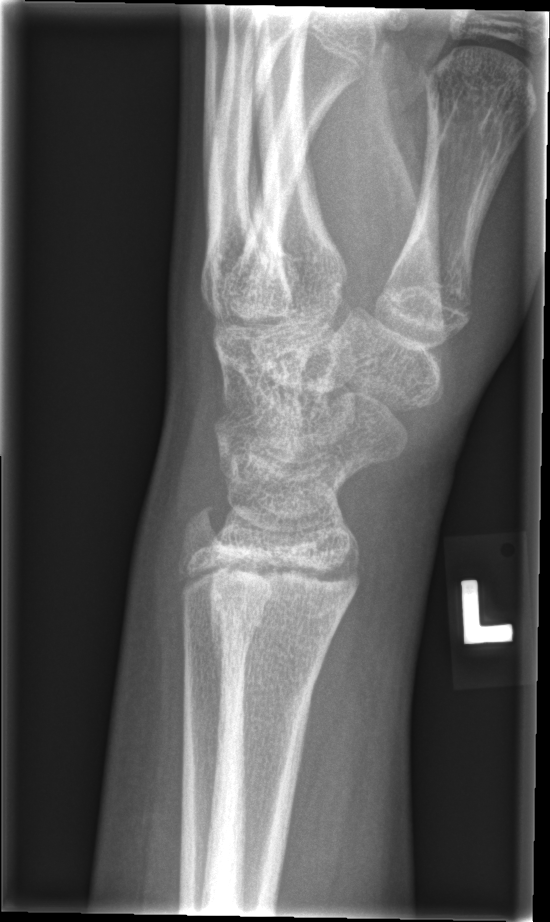
L wrist plain film, lateral projection, age 12.4 y, girl, 550x922.
AO classification: 23r-E/2.1; 23u-E/7
Bone fracture: 201 560 366 657; 172 493 233 563
Osteopenia: present